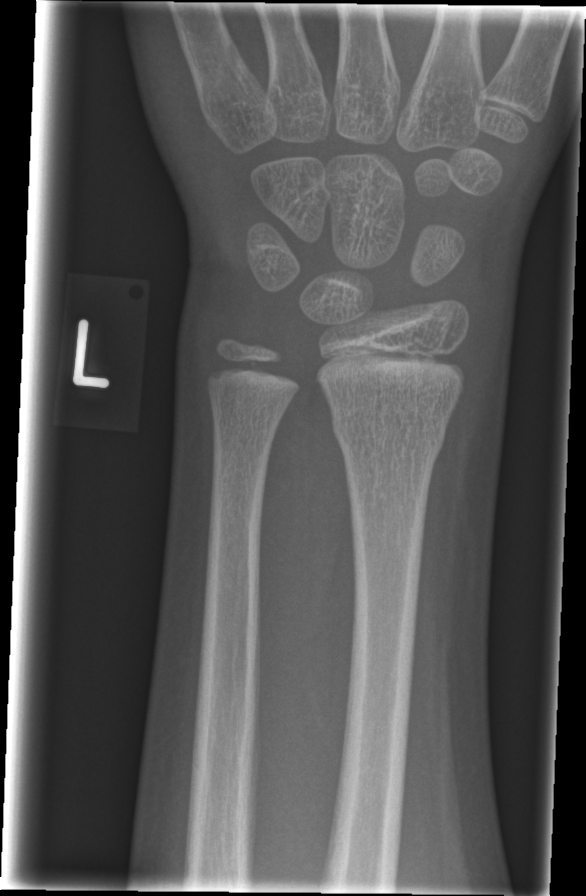 Frontal projection; left wrist plain film; pediatric patient (girl, age 8.4); image 84.4 mm wide; 586 x 896 px
AO code 23r-M/2.1.
One Fx at (330, 400, 449, 457).